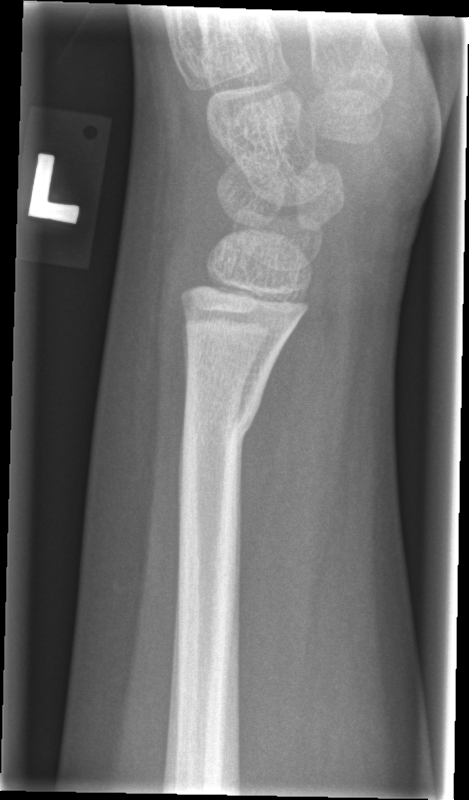

Lat view · left pediatric wrist radiograph · 9.6-year-old male —
Fracture = bbox(178, 389, 266, 474)